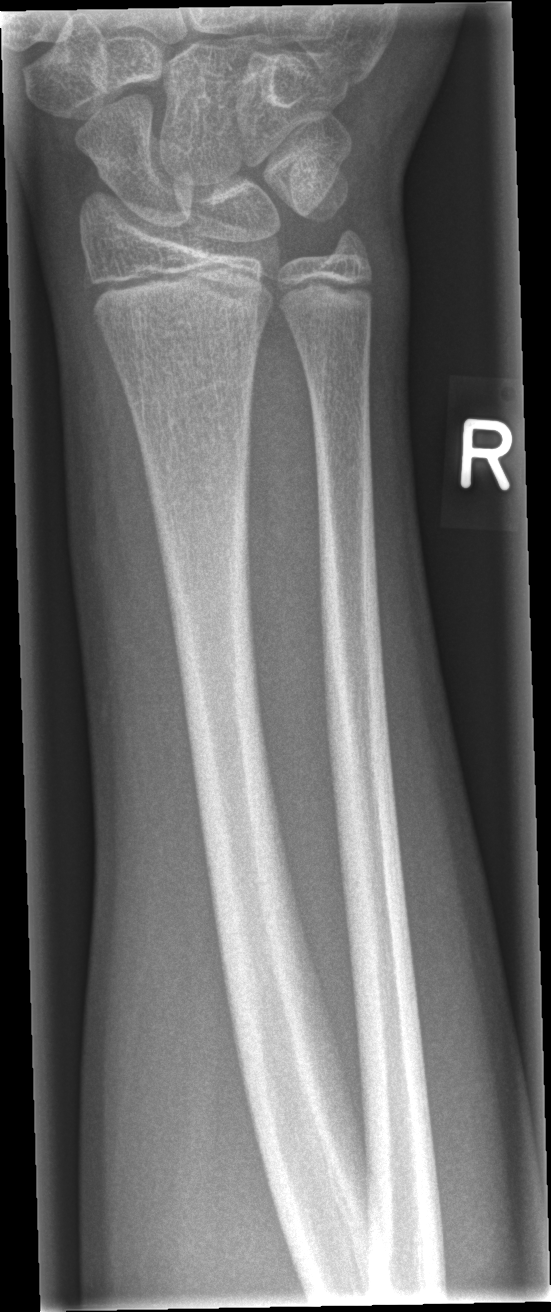

Posteroanterior | R wrist plain film:
Bone fracture = none labeled